Posteroanterior; Rt wrist plain film; pediatric patient (female, age 10.9); detector: Siemens.
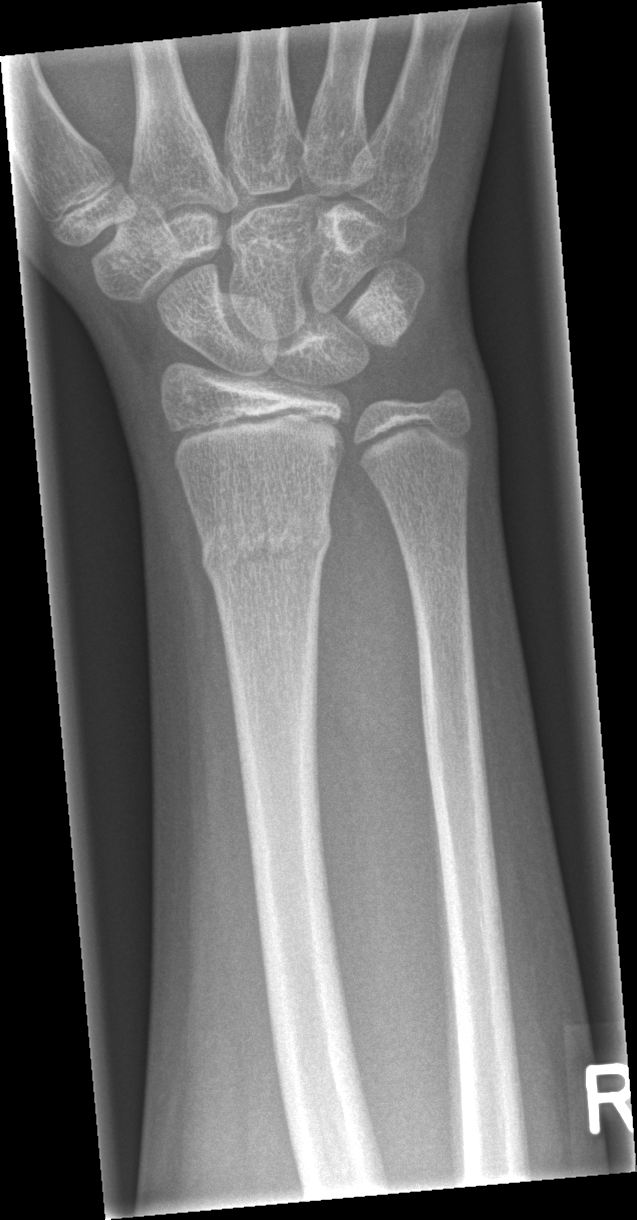

FINDINGS — Bone fracture — (left=197, top=510, right=335, bottom=582).